AP view; right pediatric wrist radiograph; 9.1y F; image 74.4 mm wide —

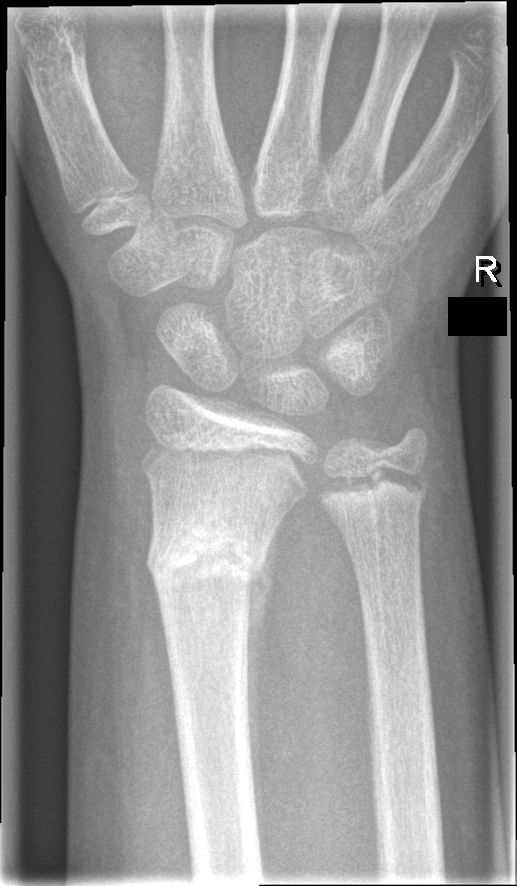

Coordinates are [x1, y1, x2, y2] in image pixels. Fracture classified AO/OTA 23r-M/3.1; 23u-E/1. Two Fx at (left=143, top=514, right=270, bottom=599), (left=315, top=462, right=430, bottom=512). Osteopenia. One periosteal new bone at (left=242, top=512, right=287, bottom=856).